Lateral projection, left plain radiograph of the wrist, 11.3y M — 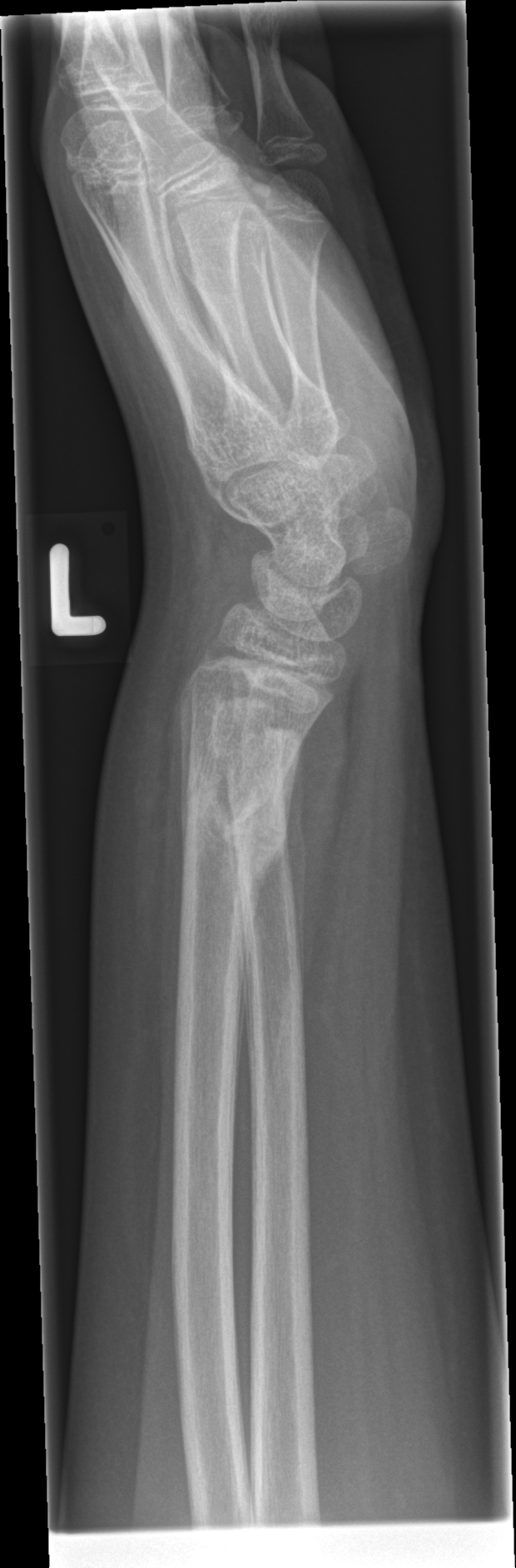

Osteopenia. Periosteal thickening — [280, 728, 309, 1006]. Fracture classified AO/OTA 23r-M/3.1; 23u-E/2.1. Fx — [177, 724, 304, 902].